Frontal view; right wrist plain film —

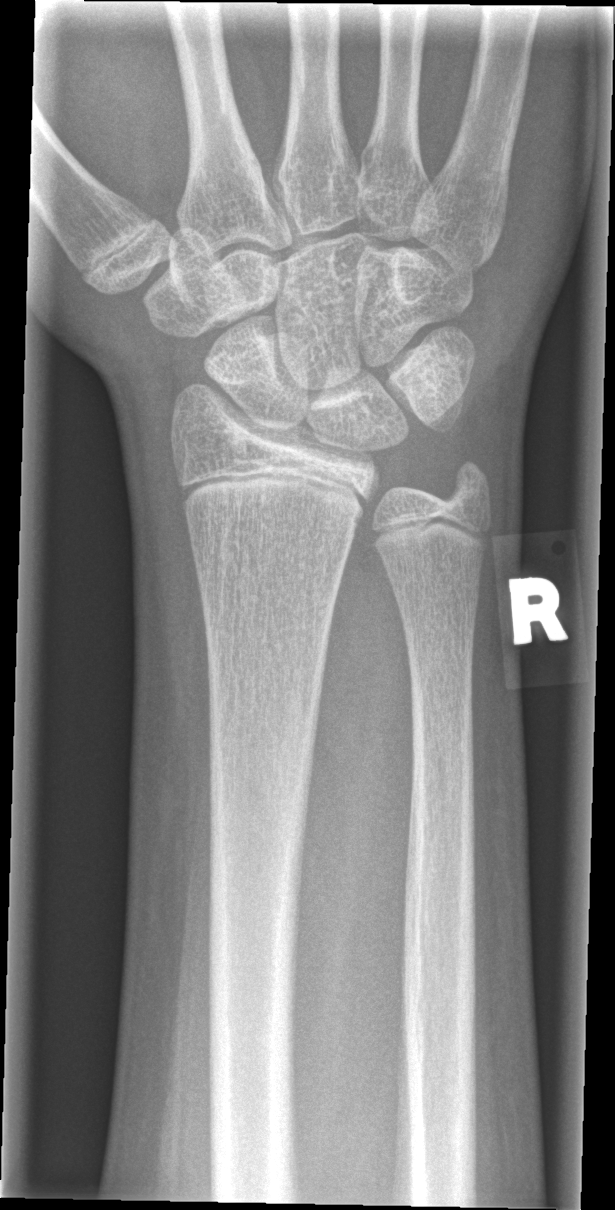

Fracture: none labeled